Left wrist XR, PA/AP projection, image 76.0 mm wide, 528 by 1012 pixels

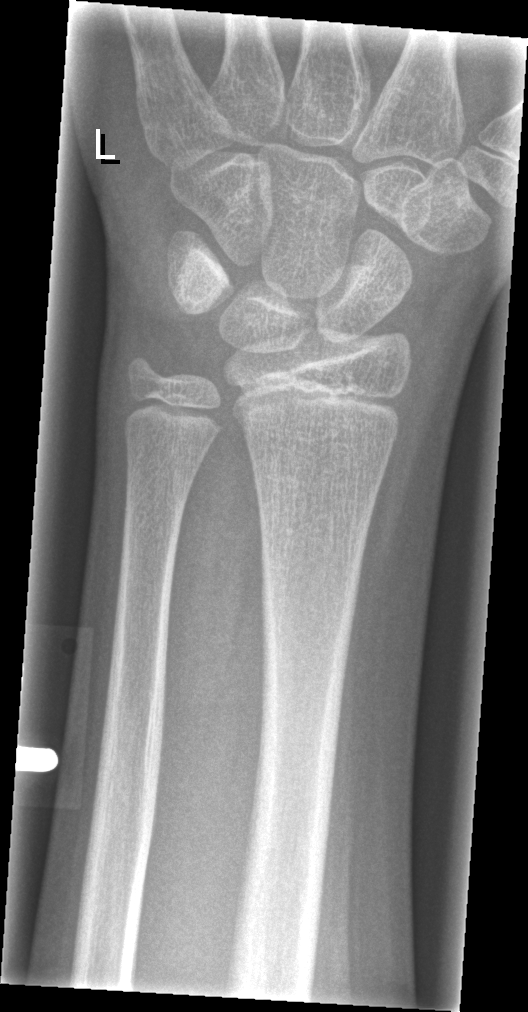
FINDINGS — No fracture annotation.